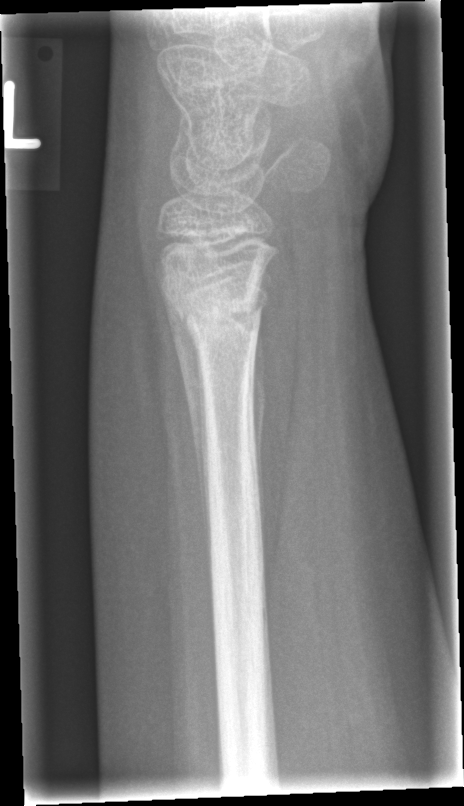
Lateral projection | left pediatric wrist radiograph | 10.2y F.
FINDINGS: (pixel coordinates, top-left origin, xyxy) One fracture at 163,252,266,347. Periosteal reaction: 160,285,210,560; 253,298,269,554.